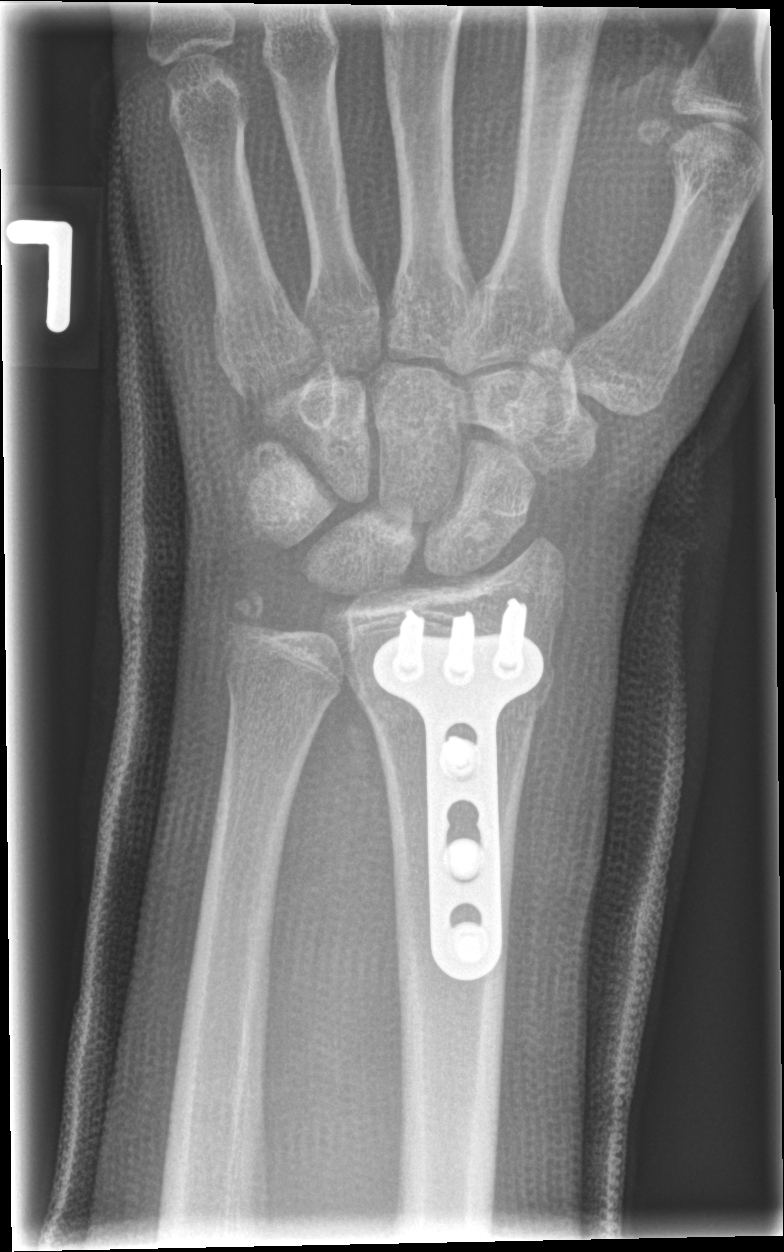
Lt plain radiograph of the wrist | PA/AP | cast in situ | 784 x 1252 px:
FINDINGS — Fractures — (343, 638, 562, 732) (215, 579, 290, 653). Fracture classified AO/OTA 23r-M/3.1; 23u-E/7. One metal at (368, 593, 547, 984).